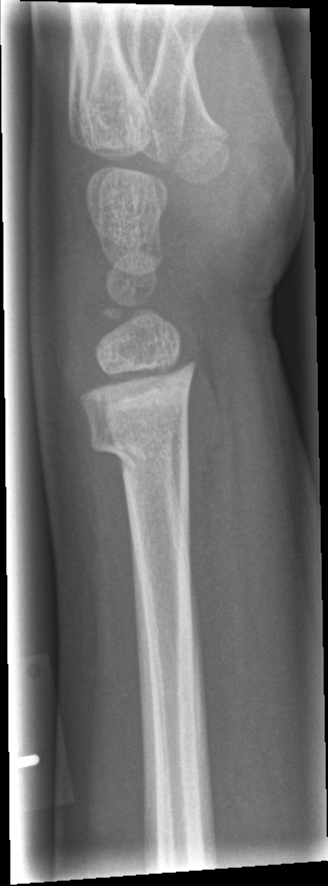

Lat view; L plain radiograph of the wrist; pediatric patient (male, age 5.8); presentation radiograph:
Findings: Fracture — [86, 413, 192, 476].